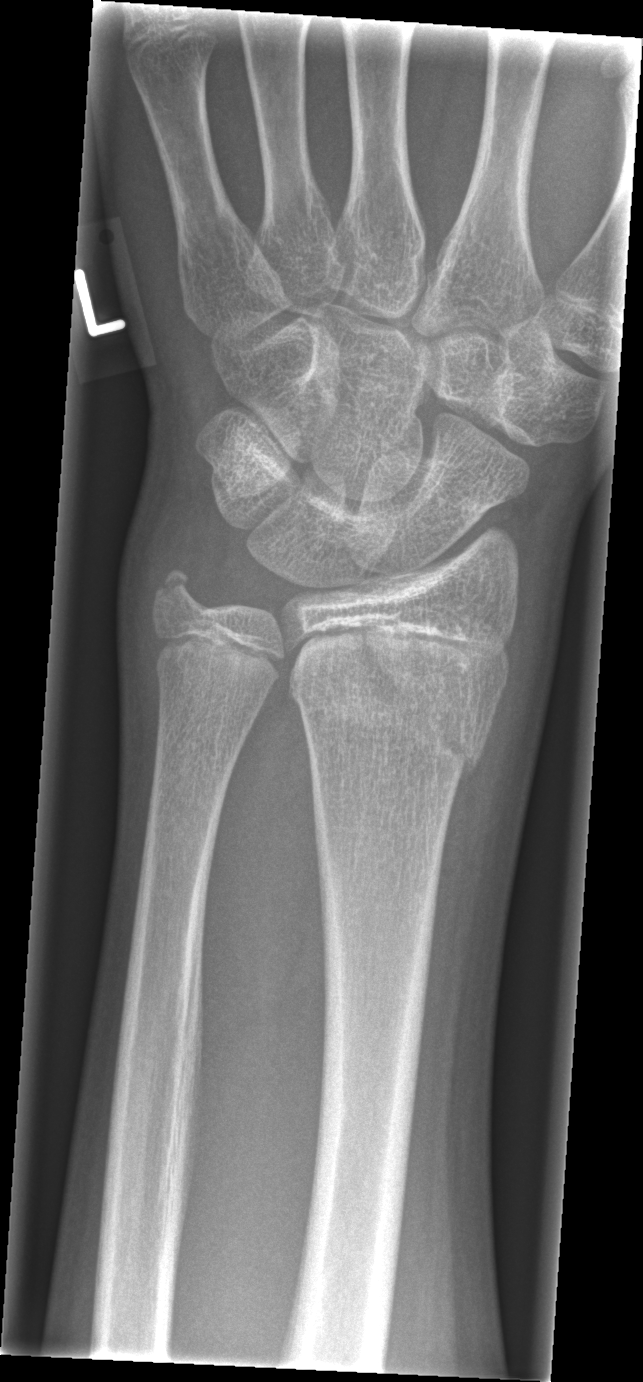

L wrist XR · PA/AP view · male, 14.4 yo:
Fx: [287, 638, 488, 783]; [143, 561, 210, 627]
AO classification: 23r-M/3.1; 23u-E/7